PA; Lt wrist X-ray; age 14.5 y, male; follow-up; image 201.5 mm wide: 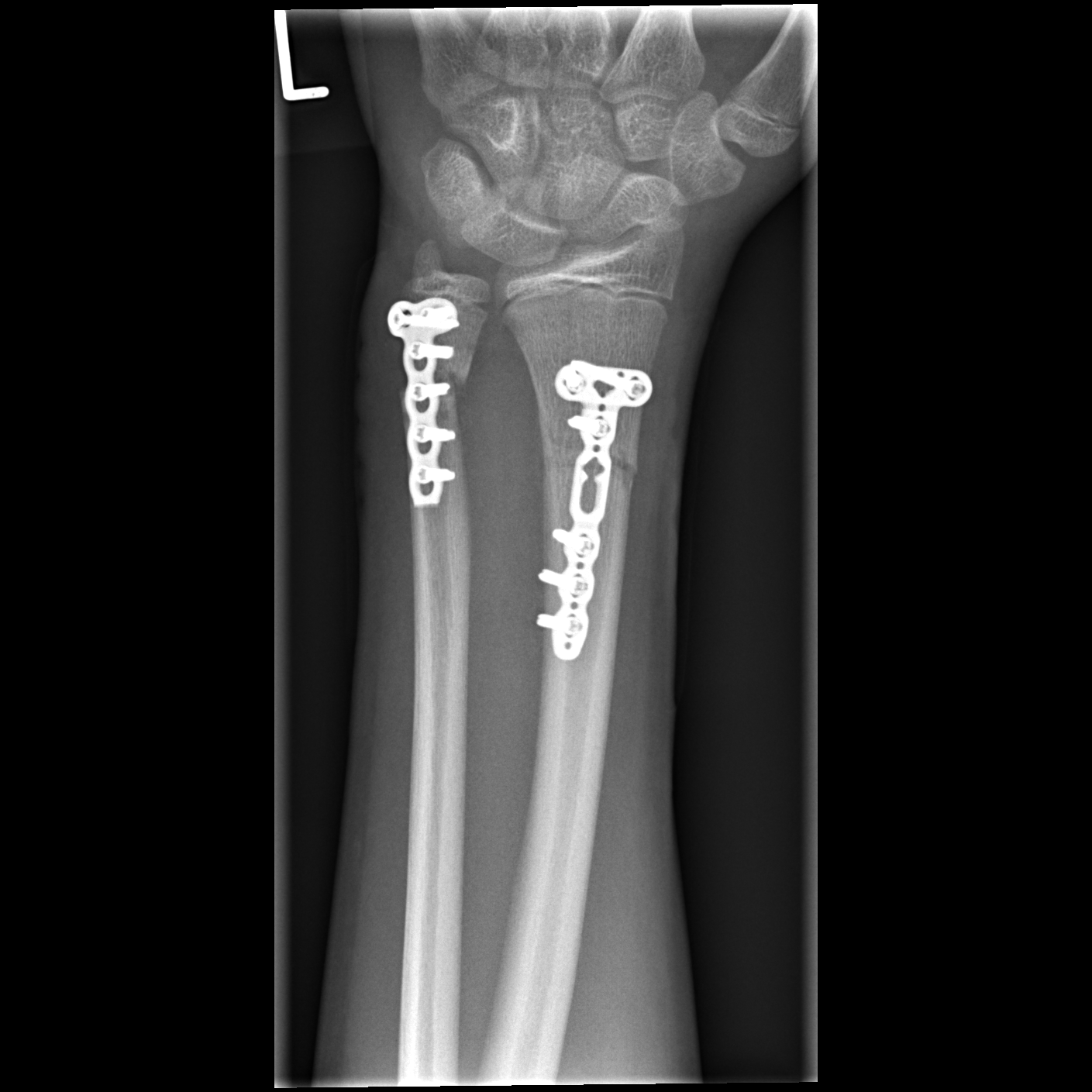

Coordinates are [x1, y1, x2, y2] in image pixels.
Hardware identified at <539,360>-<644,660>, <391,298>-<458,505>.
Fracture: <539,418>-<639,499> <414,358>-<474,401> <406,233>-<454,279>.